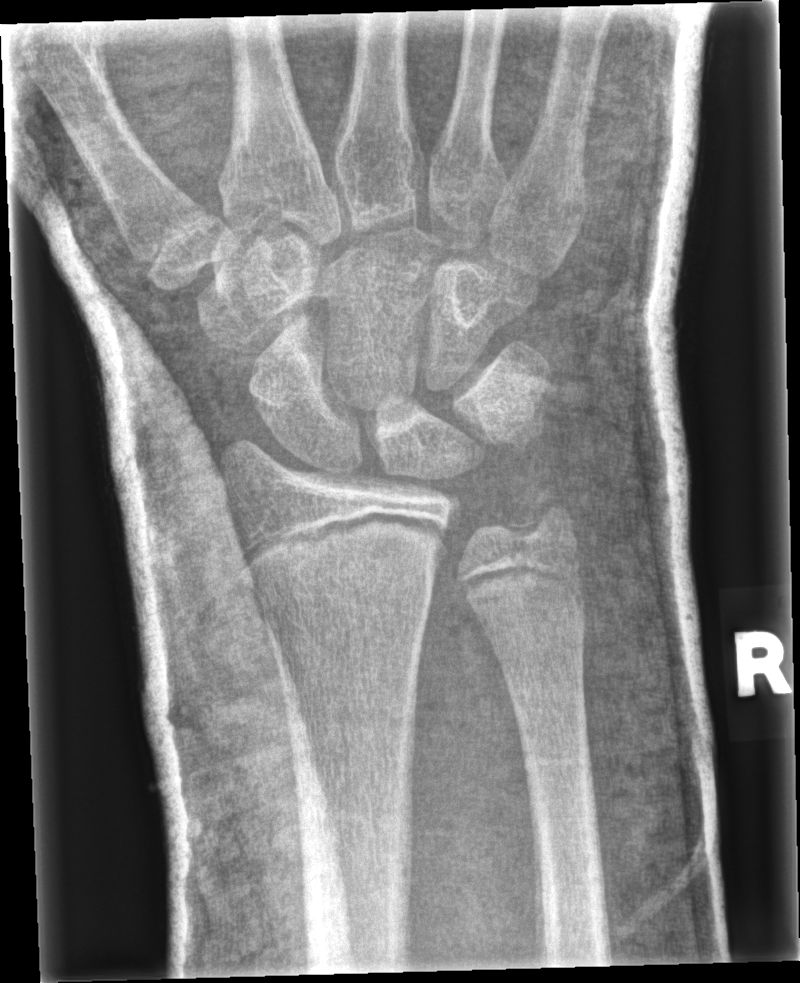
Frontal · Rt wrist X-ray · 13.6-year-old male · follow-up · cast present · Siemens · image 115.2 mm wide.
Fracture: bbox(503, 484, 577, 548)
AO code: 23r-E/2.1; 23u-E/7